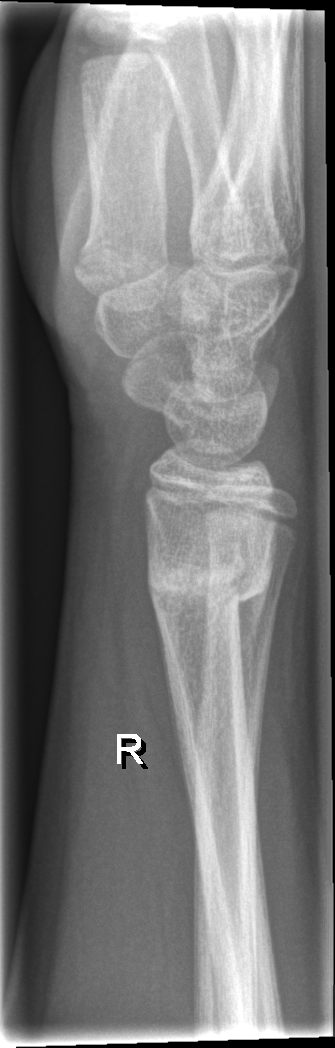 Rt wrist XR · lateral view · acquired on Siemens.
Periosteal thickening = 1 @ [x1=235, y1=571, x2=272, y2=755]
AO classification = 23r-M/3.1; 23u-E/7
Bone fracture = 1 @ [x1=143, y1=532, x2=278, y2=627]
Osteopenia = present